L wrist plain film | lat | pediatric patient (boy, age 9.5) | cast in situ | image width 71.7 mm | 498x1136 —
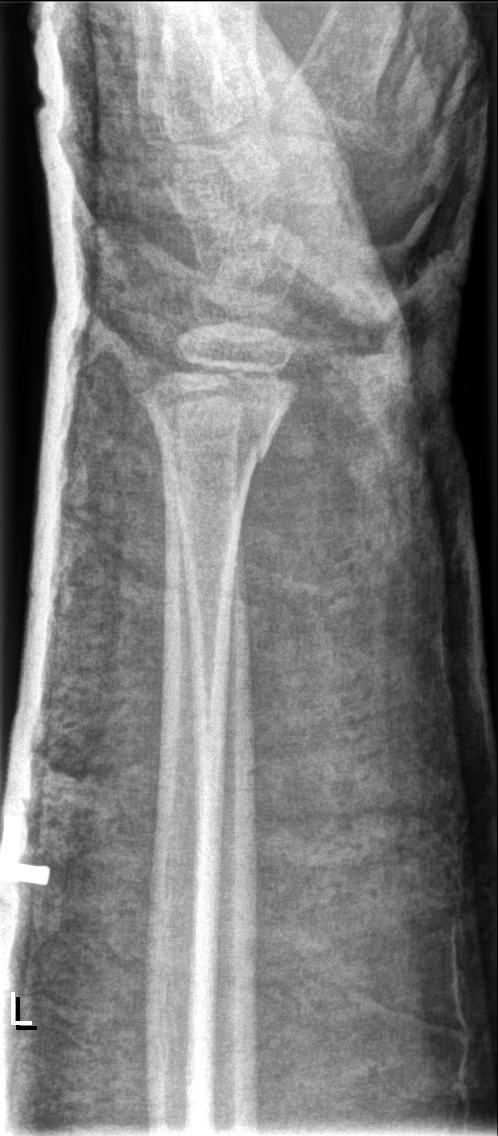
FINDINGS: One fracture at (left=141, top=354, right=304, bottom=475).